Posteroanterior view | Lt wrist XR | 3.8y F | in cast: 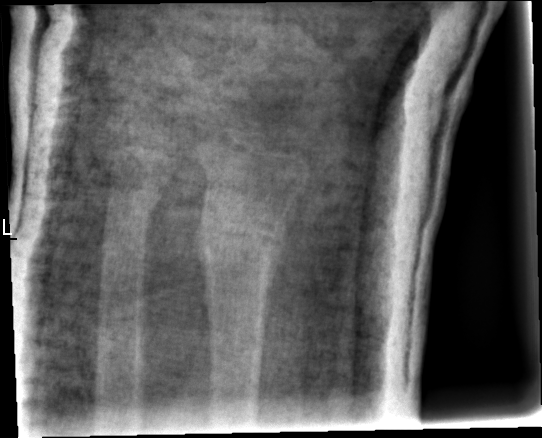 FINDINGS: AO/OTA classification: 23r-M/3.1; 23u-M/2.1. Periosteal reaction identified at (265, 218, 286, 333), (196, 219, 209, 304). Fx identified at (192, 206, 290, 283), (98, 177, 163, 229).